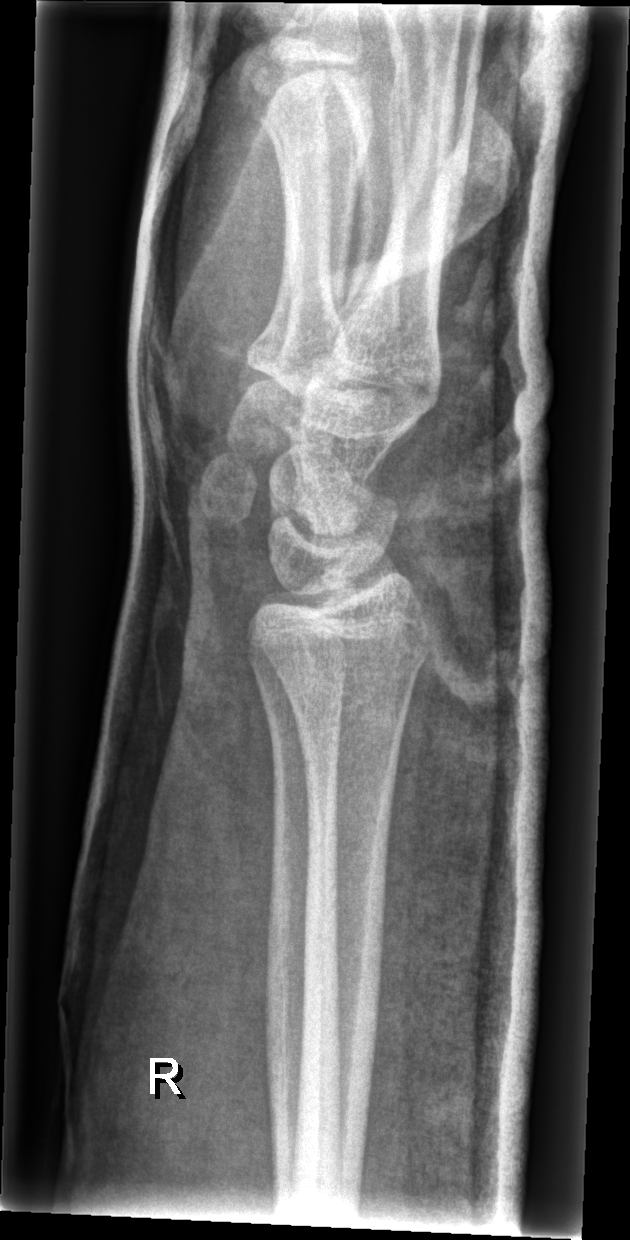

Lateral view | R wrist XR | girl, 14.8 yo:
Fx — [263, 625, 439, 692]. AO code 23r-M/2.1.